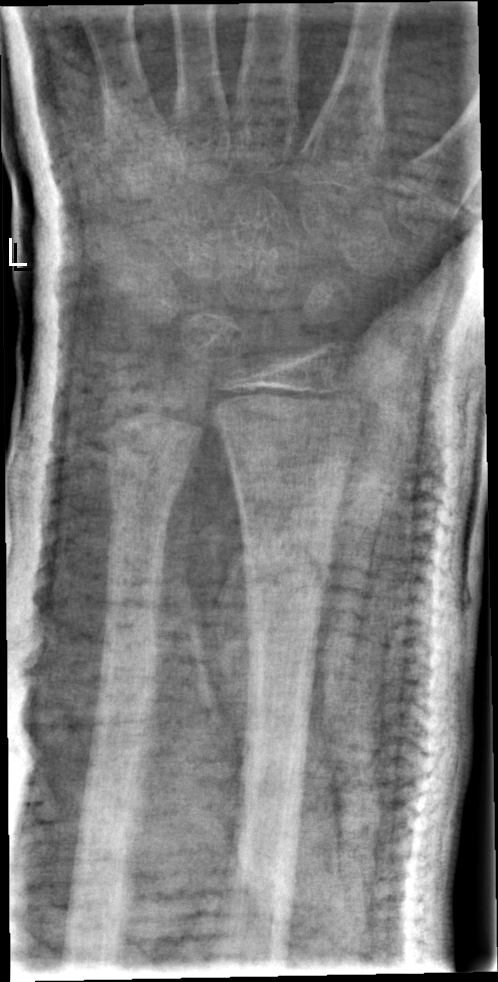 PA view · left wrist X-ray · 7.8-year-old male · subsequent exam · cast in situ · Siemens.
(boxes as x1,y1,x2,y2 (top-left / bottom-right, pixel units))
AO/OTA = 23r-M/3.1; 23u-M/2.1
Fx = bbox(240, 531, 341, 607) bbox(101, 446, 192, 516)